PA projection; Rt wrist plain film; 11y F; presentation radiograph.
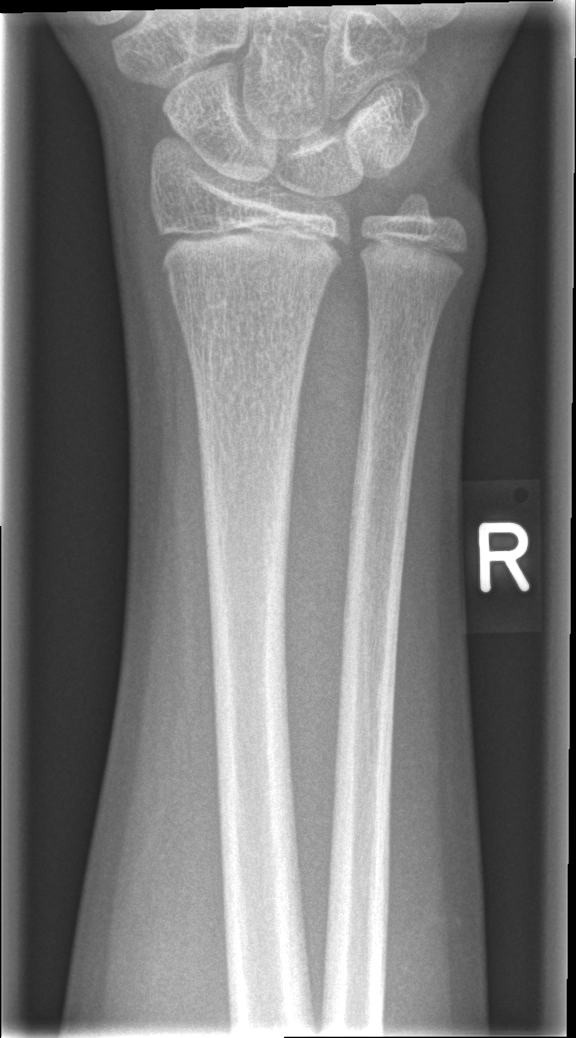
Fx = none labeled